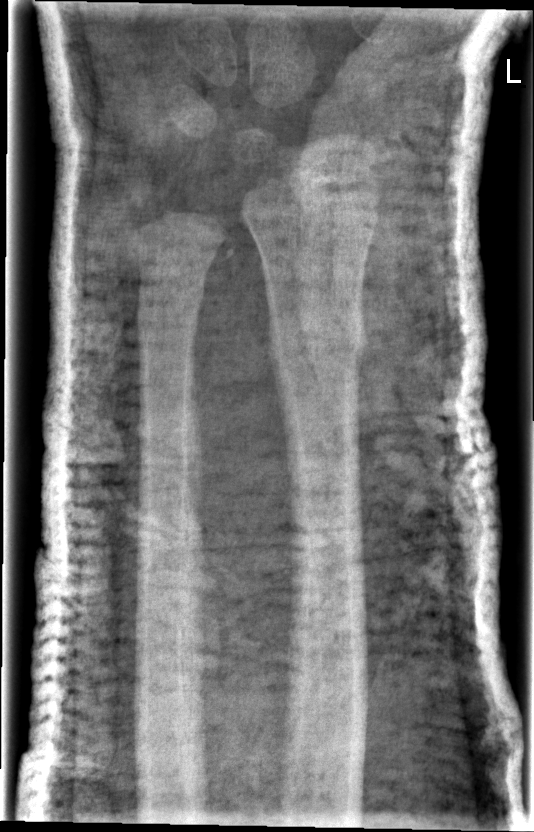 Left wrist radiograph · PA/AP view · 7.6-year-old male · subsequent exam · imaged through cast · image width 76.9 mm:
Pixel coordinates, top-left origin, xyxy. AO/OTA classification: 23-M/2.1. Fx — (left=269, top=305, right=369, bottom=384) (left=136, top=268, right=210, bottom=329).